Lateral projection · left wrist pediatric wrist radiograph · age 11.1 y, boy · cast present —

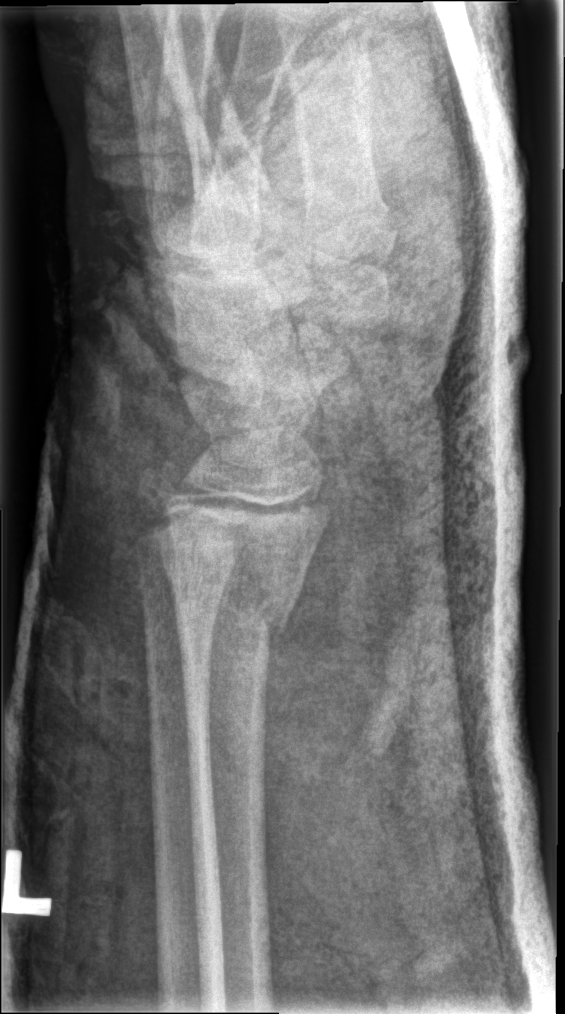 AO classification = 23r-M/3.1; 23u-E/7
Fracture = 1 @ (left=158, top=538, right=305, bottom=652)